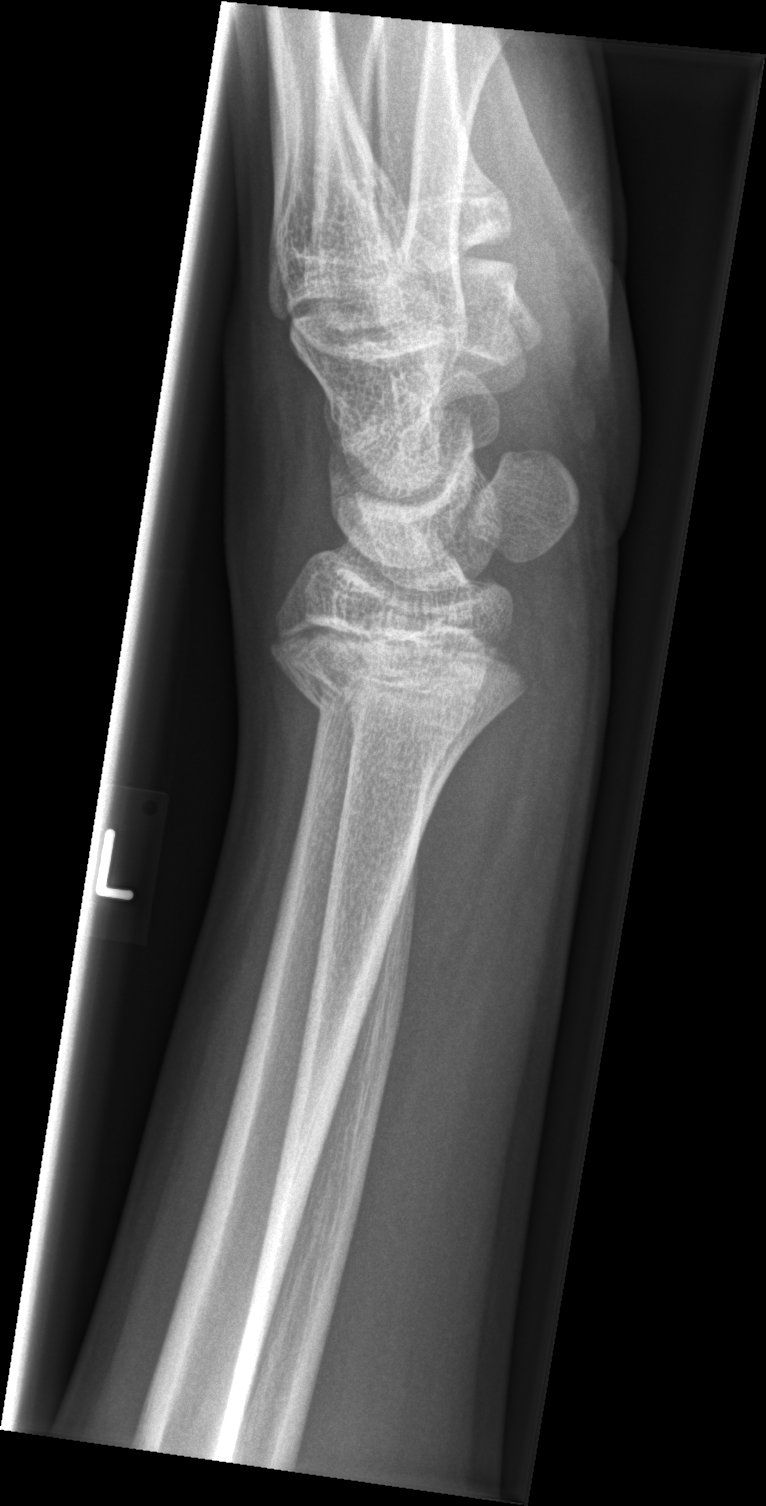

Left wrist radiograph; lateral projection; detector: Siemens; 766x1506.
Pixel coordinates, top-left origin, xyxy. AO/OTA classification: 23r-E/2.1. Fracture: (left=264, top=618, right=533, bottom=741).